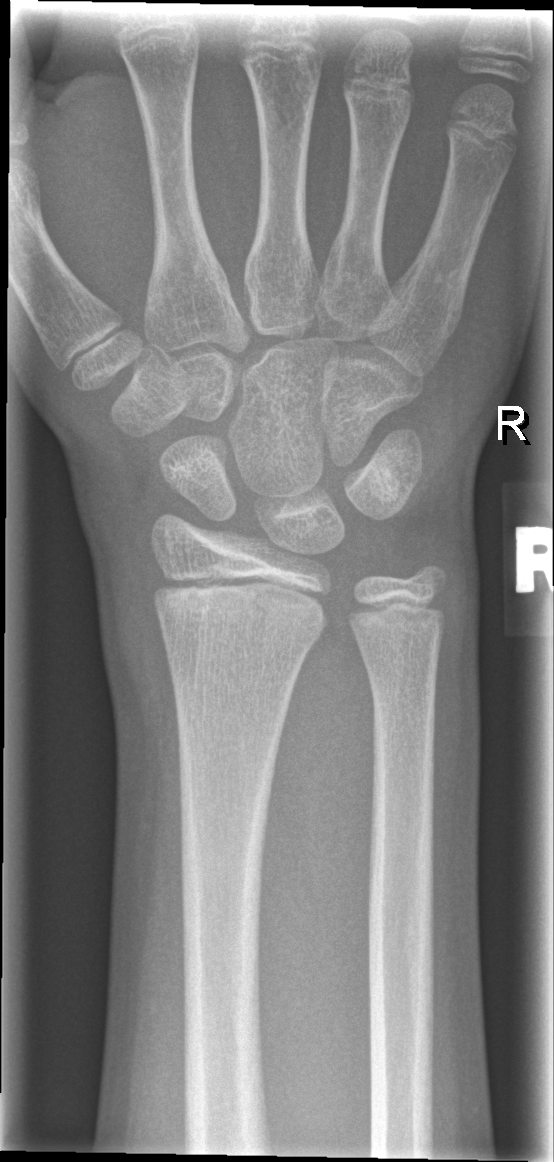

Right plain radiograph of the wrist; posteroanterior; boy, 12.9 yo —
Findings: Fx present but not clearly seen in this view. AO code 23r-M/2.1.